L plain radiograph of the wrist · AP.
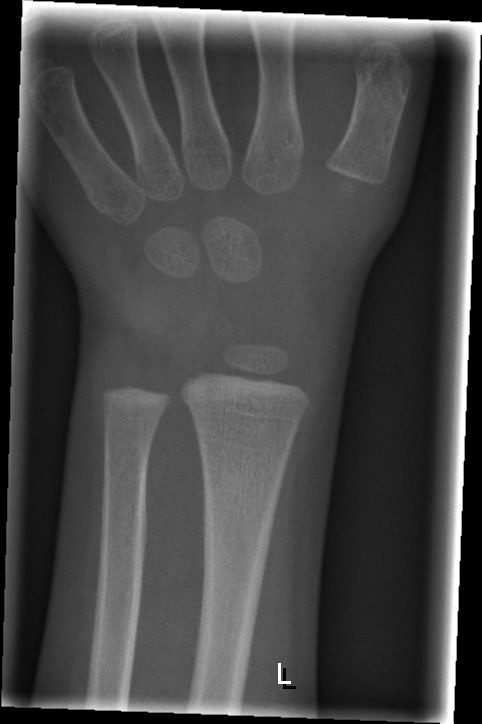

fracture: none labeled